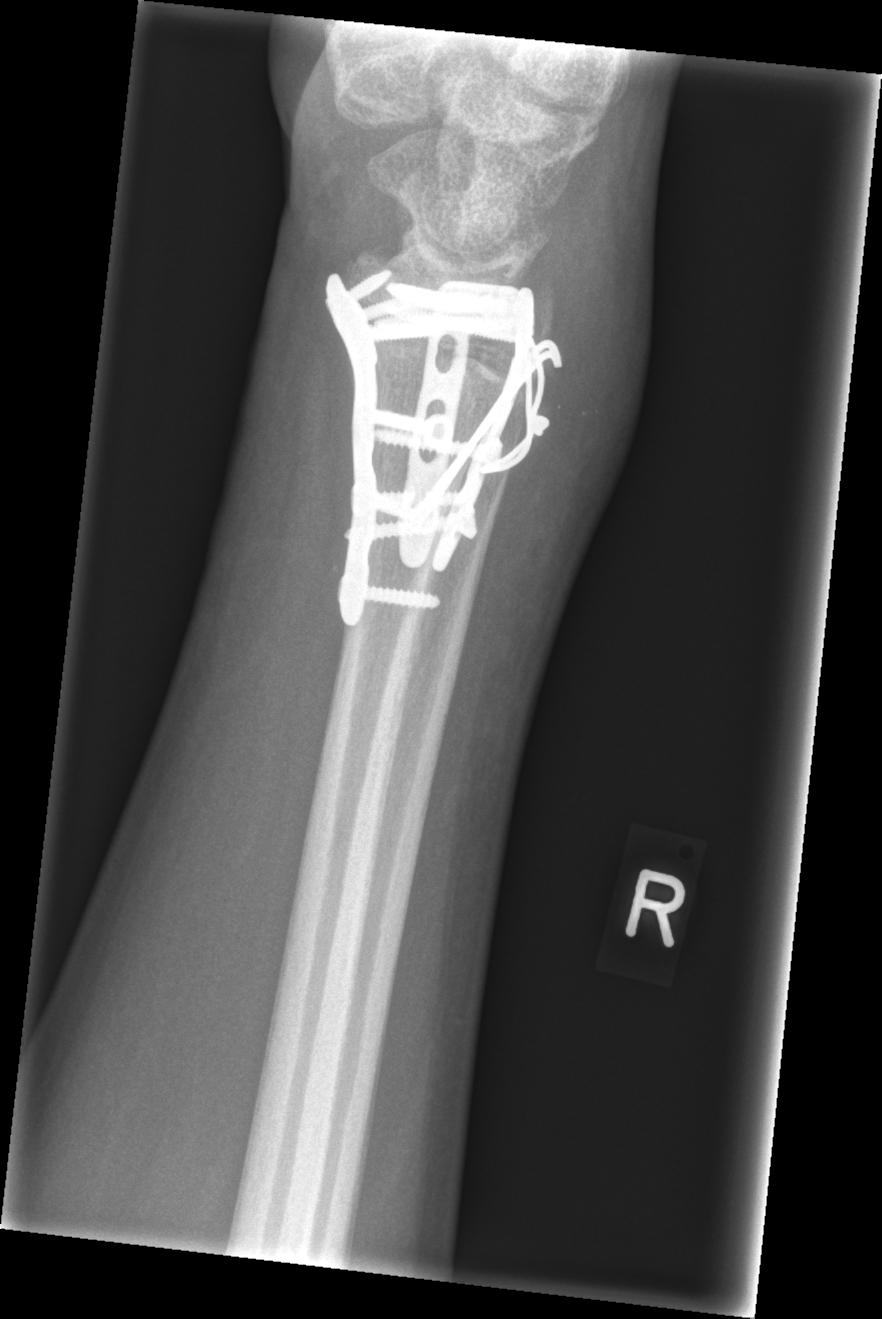 Right wrist plain radiograph of the wrist, lateral, male, 15.7 yo
Metallic hardware: 1 @ (322, 268, 564, 627)
Fx: none labeled